Lat view, right wrist radiograph, age 5.1 y, male, image size 492x918

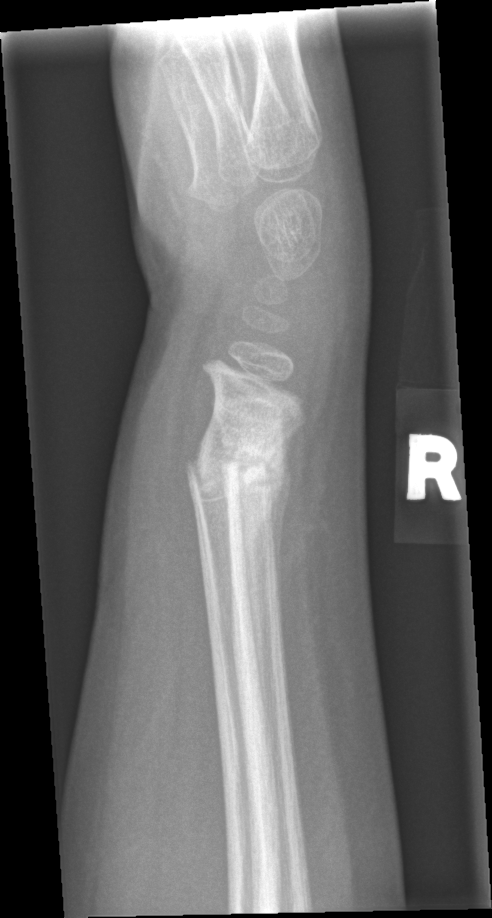
  # coordinates are [x1, y1, x2, y2] in image pixels
  osteopenia: present
  fracture: (left=183, top=427, right=294, bottom=513)
  ao: 23-M/3.1
  periostealreaction: 1 @ (left=265, top=425, right=297, bottom=649)